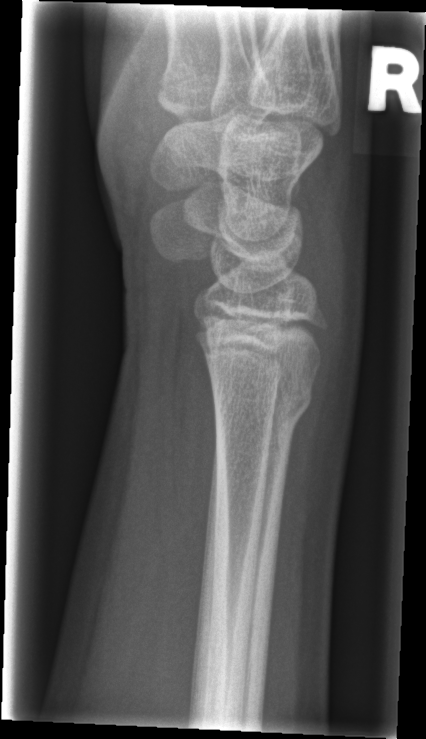
Right wrist XR; lateral view; acquired on Siemens; 426x739 —
{"ao": "23r-M/2.1", "fracture": "209,374,317,436"}